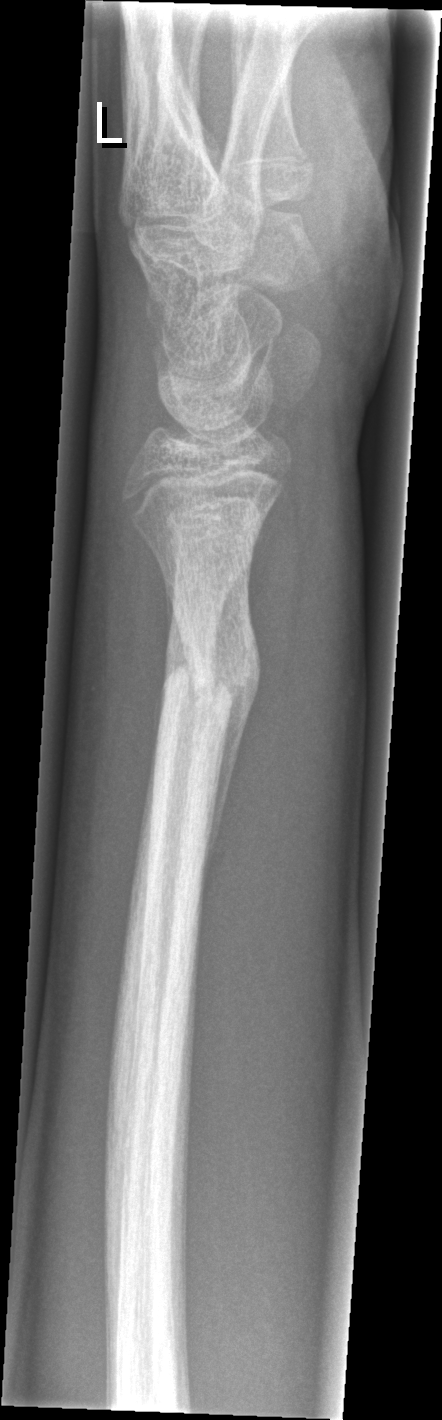
Lat view · left wrist plain film · image width 63.6 mm:
{
  "ao": "23r-M/3.1",
  "fracture": "[160, 640, 263, 713]",
  "periostealreaction": "2 @ [203, 637, 265, 902] [163, 577, 194, 687]"
}